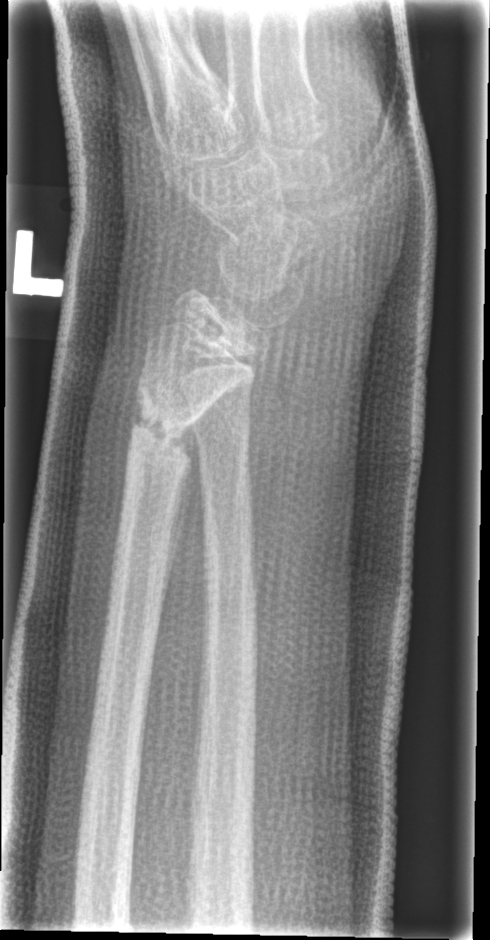

Lateral, left wrist XR, cast in situ —
(bounding boxes in image-pixel xyxy)
AO code = 23-M/3.1
Fracture = 1 @ 120,381,204,488